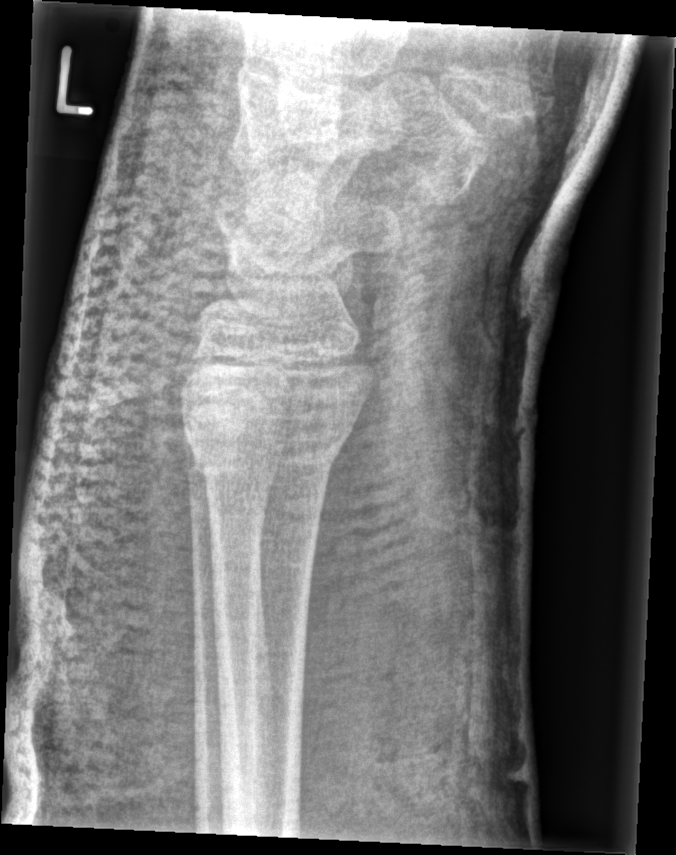
Lat · Lt wrist radiograph · 13.6y M · 97.3 mm image width
• Bone fracture identified at (left=177, top=382, right=358, bottom=482).